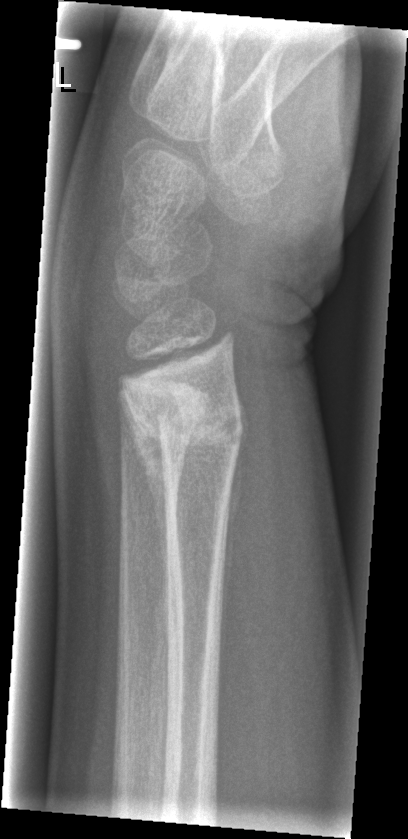 Lt wrist plain film; lateral view; image width 58.8 mm; 408 x 839 px.
# boxes as x1,y1,x2,y2 (top-left / bottom-right, pixel units)
periostealreaction: 2 @ bbox(216, 398, 250, 689); bbox(125, 395, 168, 533)
osteopenia: present
fracture: 1 @ bbox(128, 398, 249, 466)
ao: 23r-M/3.1; 23u-M/2.1